R wrist XR, lateral projection:

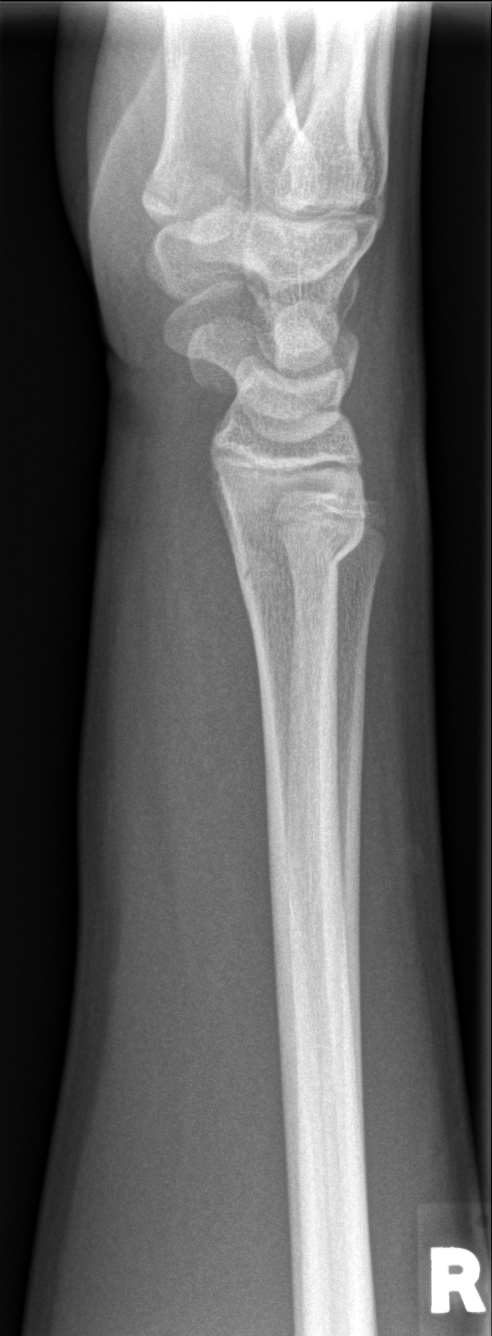
{
  "ao": "23r-M/3.1",
  "fracture": "1 @ (left=227, top=503, right=372, bottom=602)",
  "pronatorsign": "(left=156, top=436, right=282, bottom=953)"
}